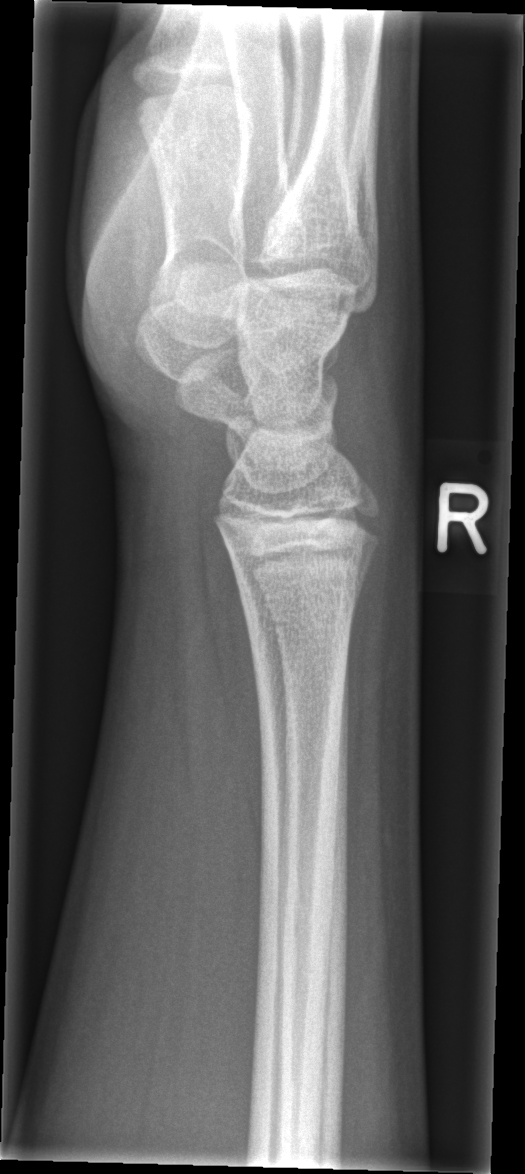
Lateral projection · R pediatric wrist radiograph · boy, 13.6 yo
No fracture bounding box.